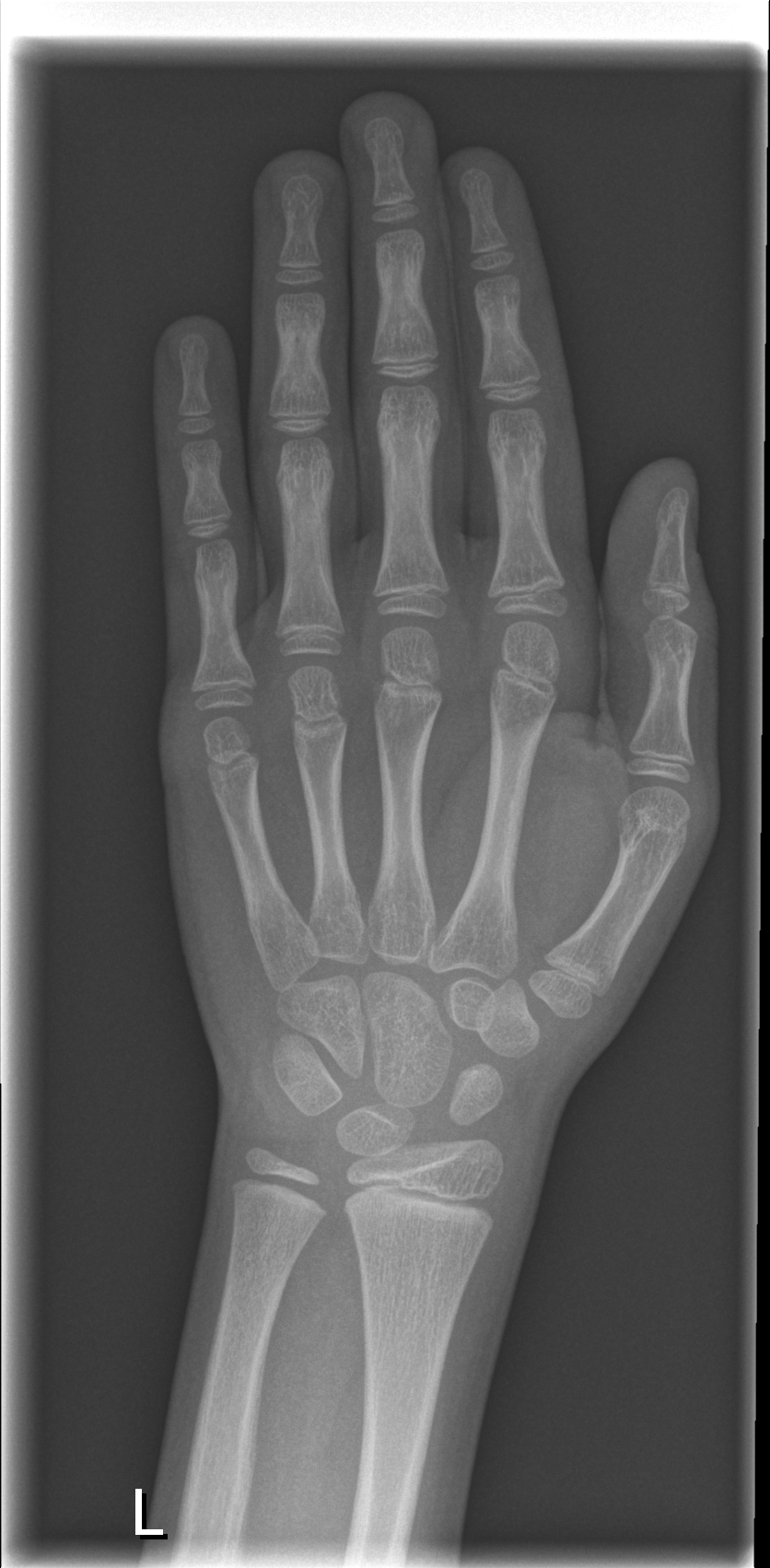
Left wrist plain radiograph of the wrist, PA/AP, detector: Siemens:
No Fx annotated.